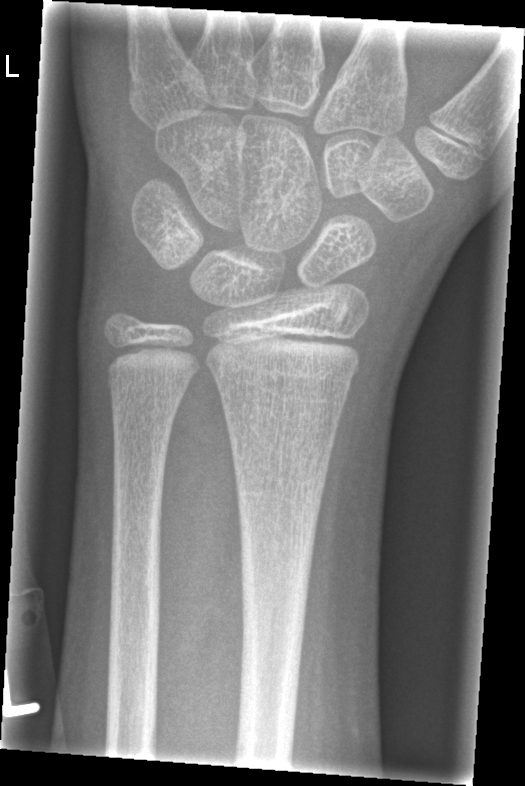 L wrist X-ray; posteroanterior view; image width 75.6 mm; 525 x 786 px.
Fx: none.